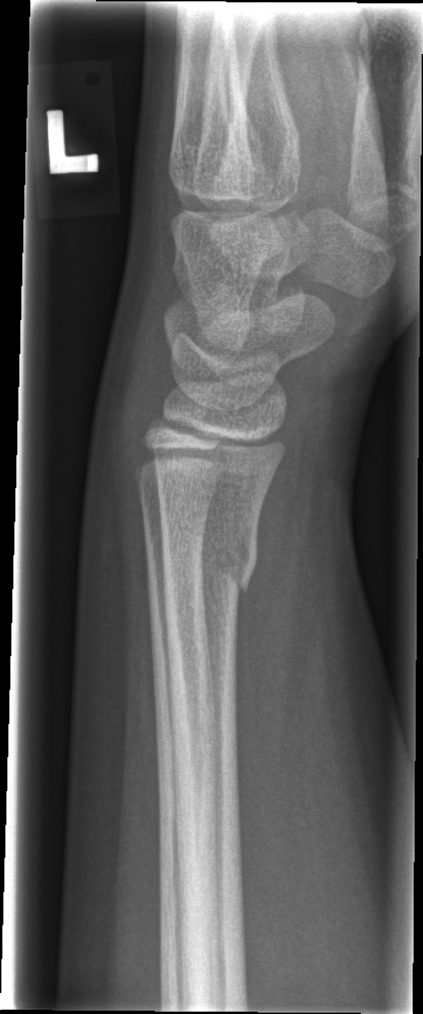

Lat view; Lt wrist radiograph; detector: Siemens; 423x1014 —
Fracture classified AO/OTA 23r-M/2.1. One bone fracture at (left=159, top=533, right=261, bottom=610).